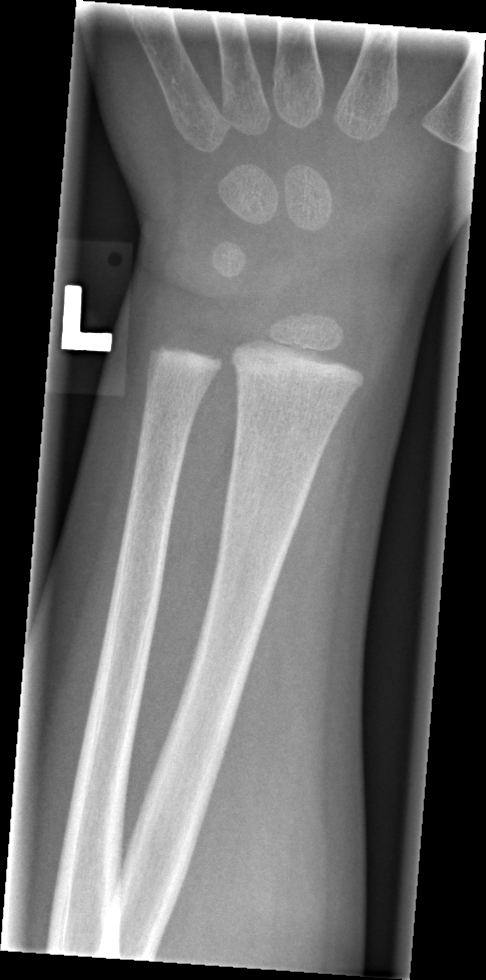 PA; left wrist plain film; initial study; 486x980
Fracture: none labeled.